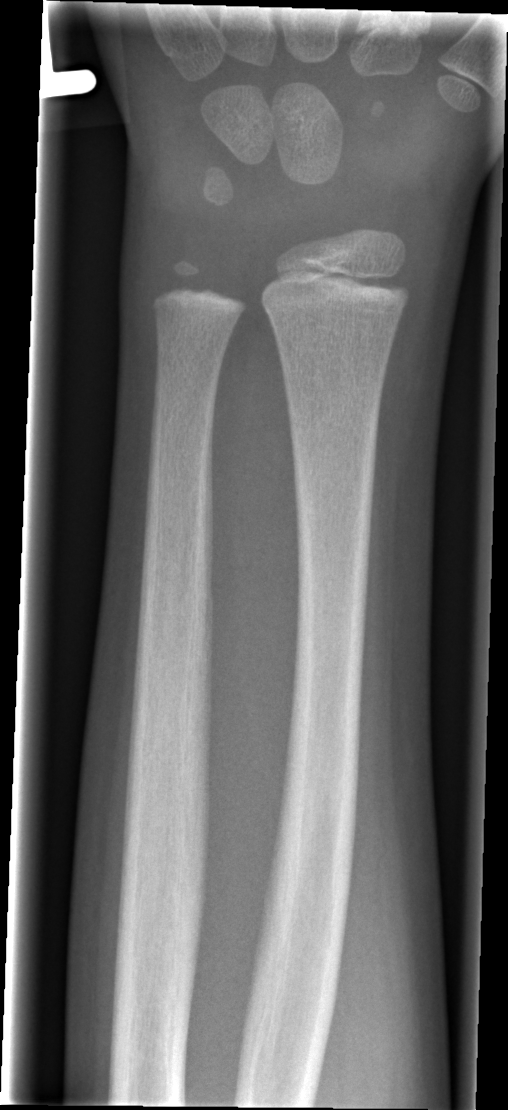 AP projection | left wrist XR | 508x1110.
Fracture: none labeled